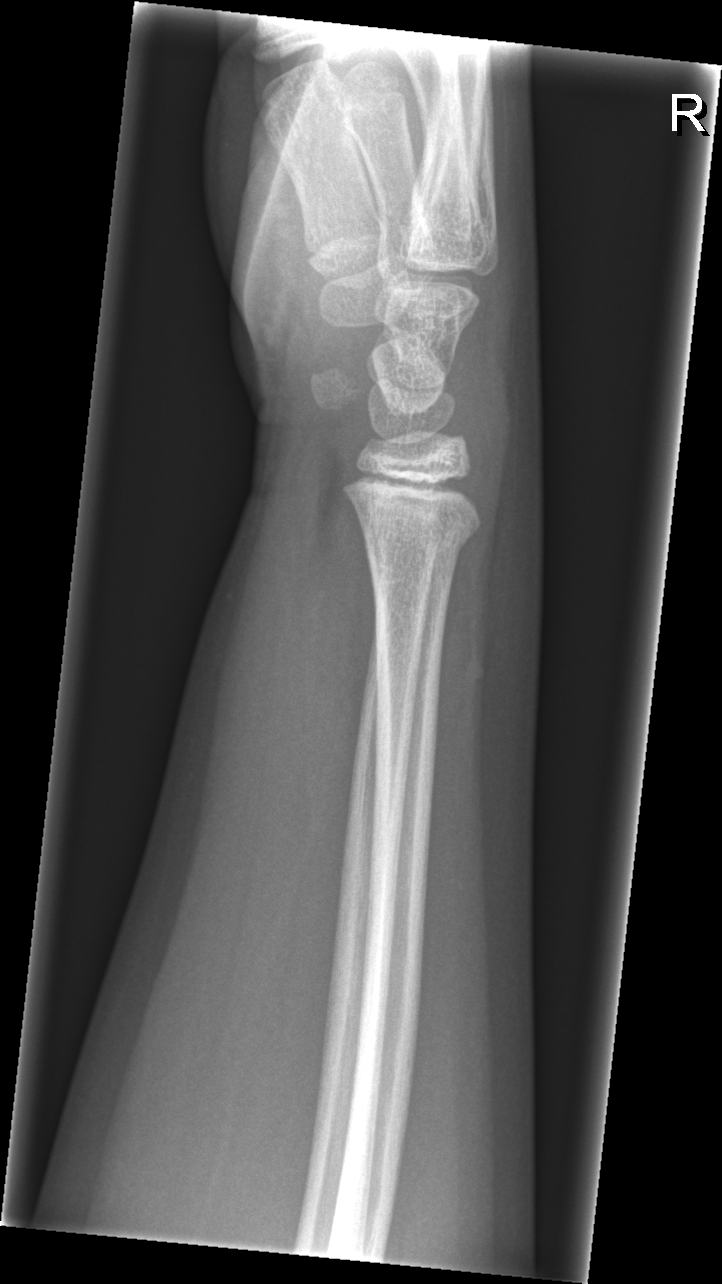

Right wrist pediatric wrist radiograph | lat | 8.7-year-old female
• Boxes as x1,y1,x2,y2 (top-left / bottom-right, pixel units).
• Fracture identified at [353, 492, 484, 562].
• AO/OTA classification: 23r-M/2.1.